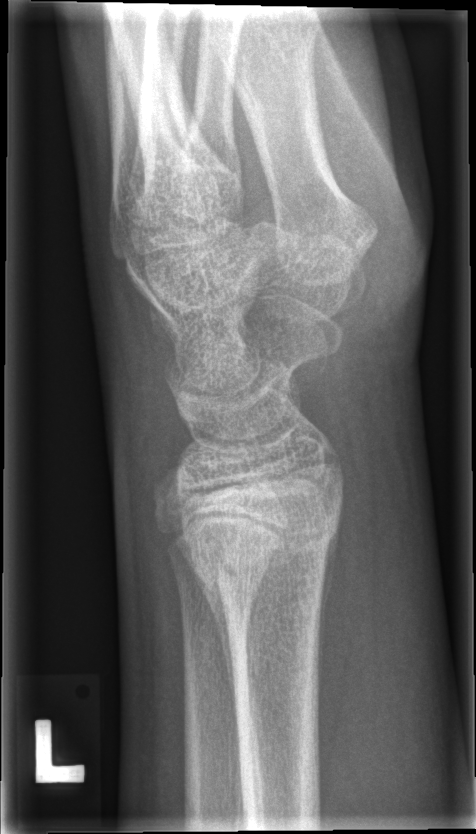
L pediatric wrist radiograph; age 12.9 y, male.
(bounding boxes in image-pixel xyxy)
Q: Any fracture seen?
A: Fx — (left=176, top=482, right=347, bottom=605)
Q: Is there osteopenia?
A: Decreased bone density (osteopenia)
Q: Locate any periosteal reaction.
A: Periosteal reaction identified at (left=177, top=539, right=237, bottom=736), (left=316, top=487, right=345, bottom=699)
Q: AO code?
A: Fracture classified AO/OTA 23r-M/3.1; 23u-E/7